Lt wrist radiograph | lat | follow-up | image size 498x736 —

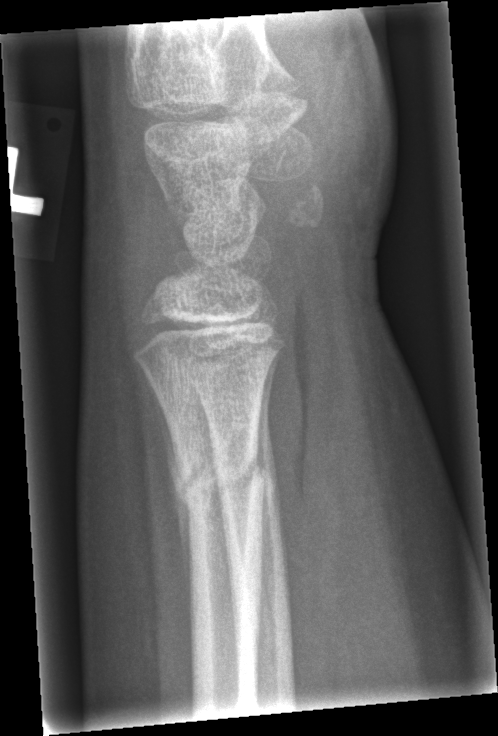
Findings: (boxes as x1,y1,x2,y2 (top-left / bottom-right, pixel units)) Fracture identified at [x1=173, y1=441, x2=271, y2=526]. Osteopenia. Periosteal thickening identified at [x1=144, y1=369, x2=195, y2=641]. AO/OTA classification: 23r-M/3.1; 23u-E/7.